Lateral projection · Lt wrist plain film · 68.0 mm image width:
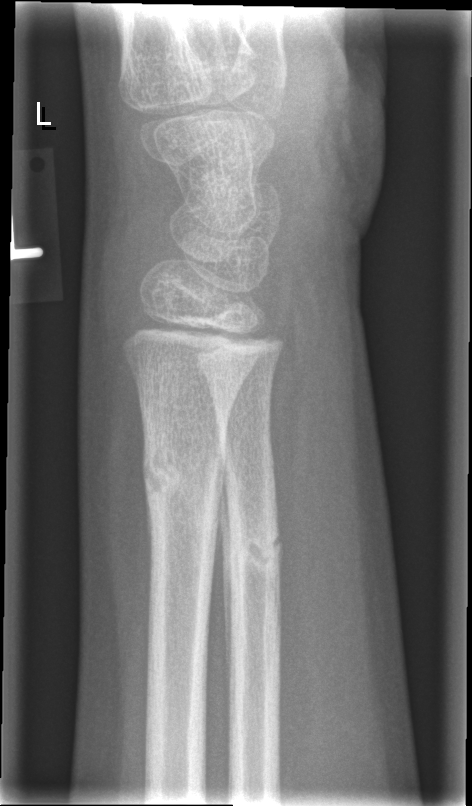 {
  "fracture": "2 @ (left=139, top=434, right=228, bottom=529) (left=227, top=520, right=287, bottom=577)",
  "periostealreaction": "2 @ (left=215, top=413, right=232, bottom=710), (left=217, top=470, right=234, bottom=733)",
  "ao": "23-M/3.1"
}